Lat view, left wrist XR, detector: Siemens.
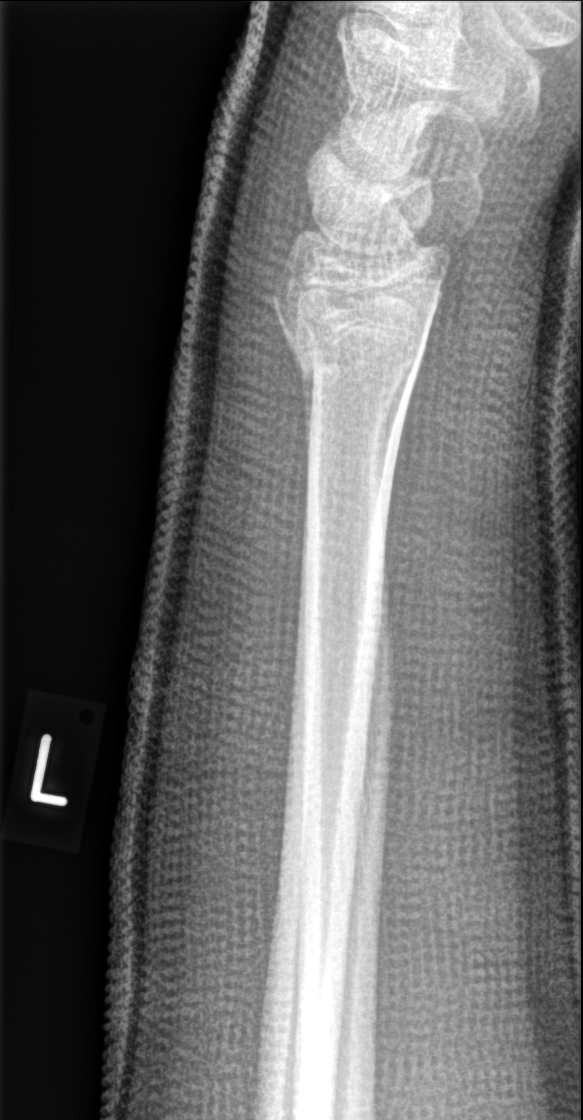 - Fx — (left=269, top=276, right=426, bottom=377).
- Periosteal thickening: (left=281, top=326, right=315, bottom=505).